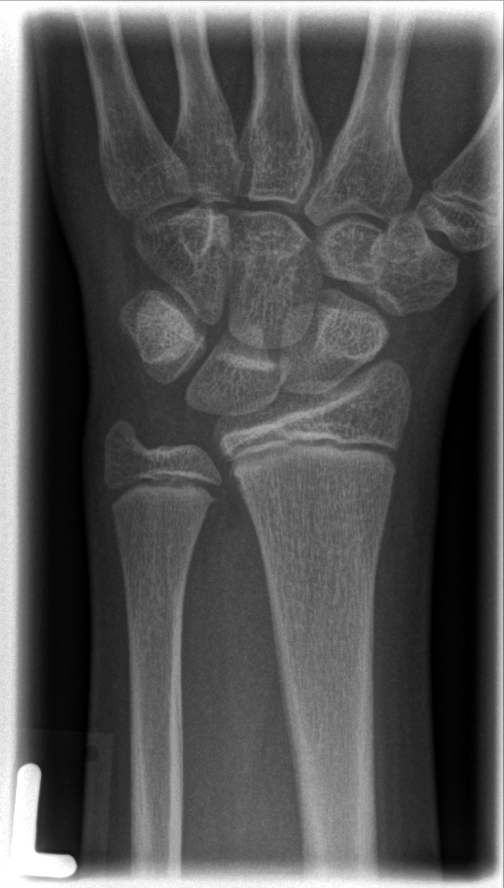 Left wrist XR · frontal view · female, 12.1 yo · initial study —
Fracture: none labeled.